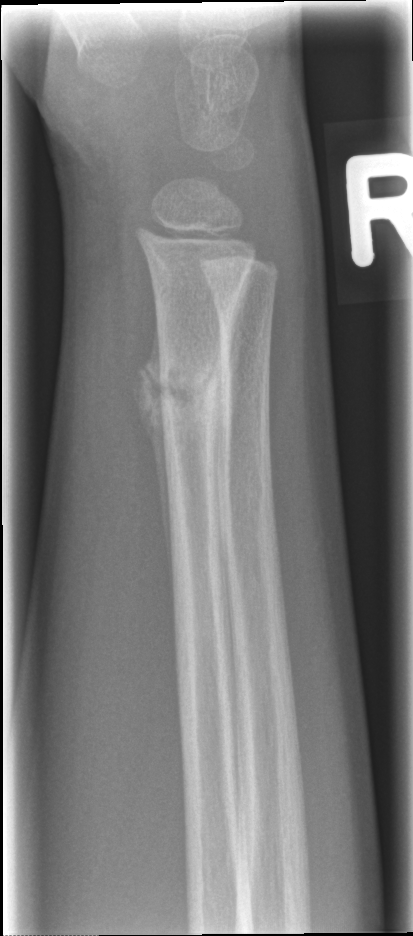 Lat · right wrist radiograph —
One bone fracture at (155, 361, 234, 427).
AO/OTA classification: 23r-M/3.1.
One periosteal thickening at (136, 337, 175, 573).